Lt plain radiograph of the wrist · PA projection · initial study · acquired on Siemens · 579 x 852 px.
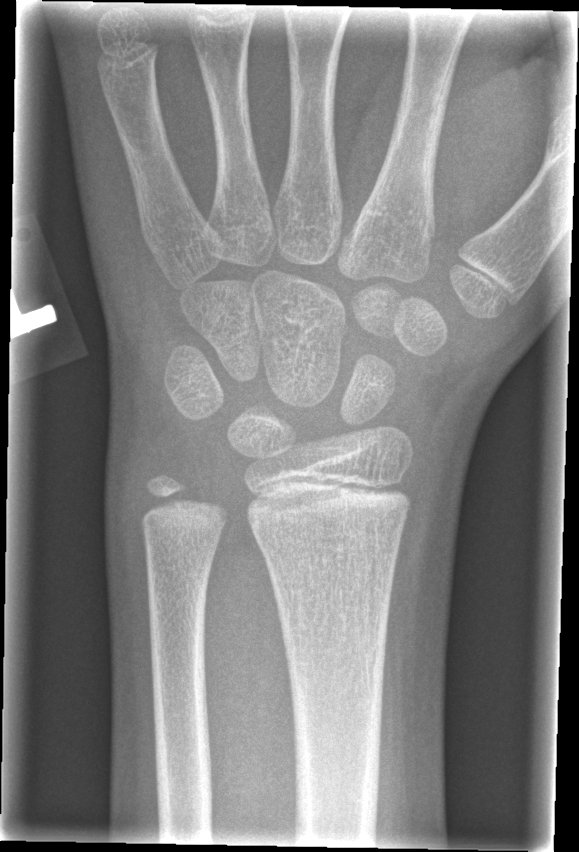
fracture: none labeled